Lt wrist radiograph | AP projection | age 11.2 y, female 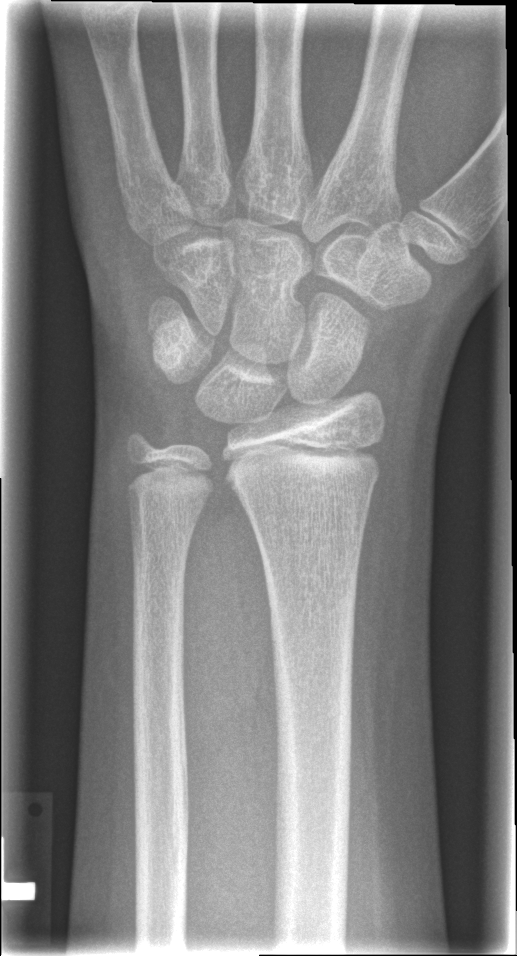 Bone fracture = none labeled